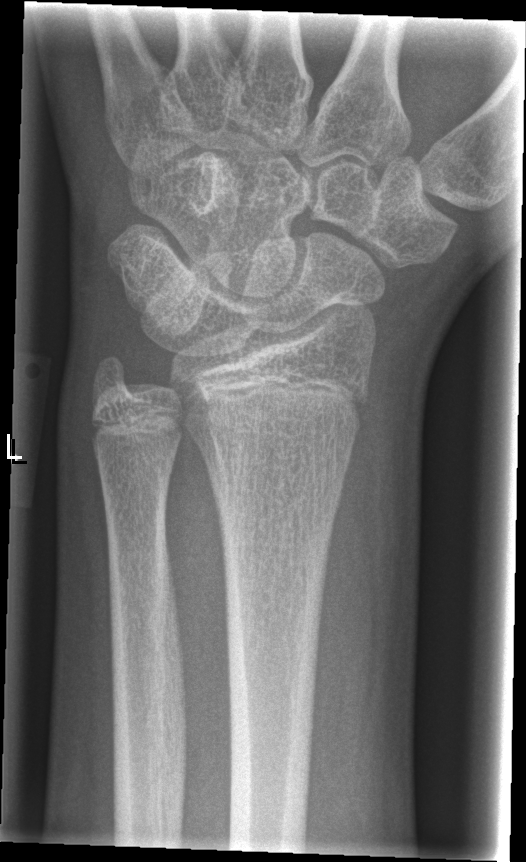

PA/AP projection · Lt wrist X-ray · findings marked uncertain by the reading radiologist · acquired on Siemens · 526 by 862 pixels:
No Fx annotated.